Frontal | right wrist plain film | detector: Siemens. 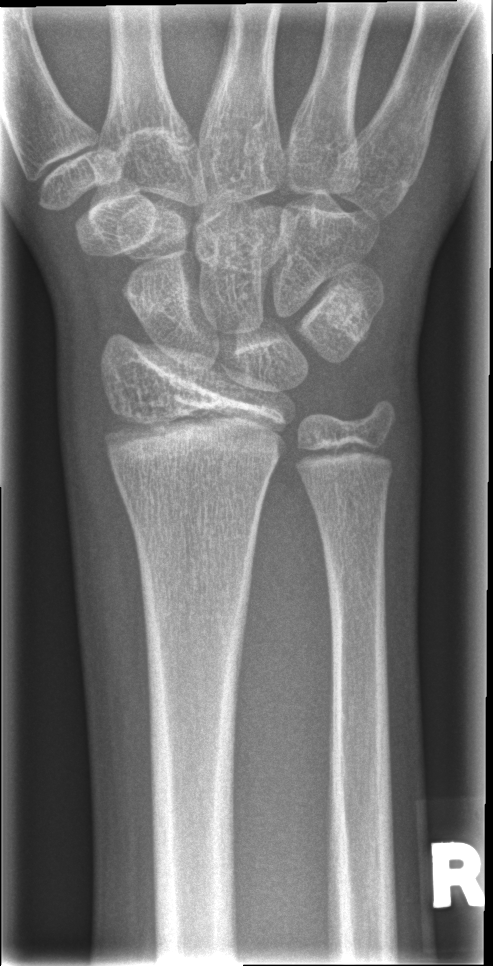 Fx = present but not clearly seen in this view
Soft-tissue finding = 1 @ (65, 334, 141, 628)